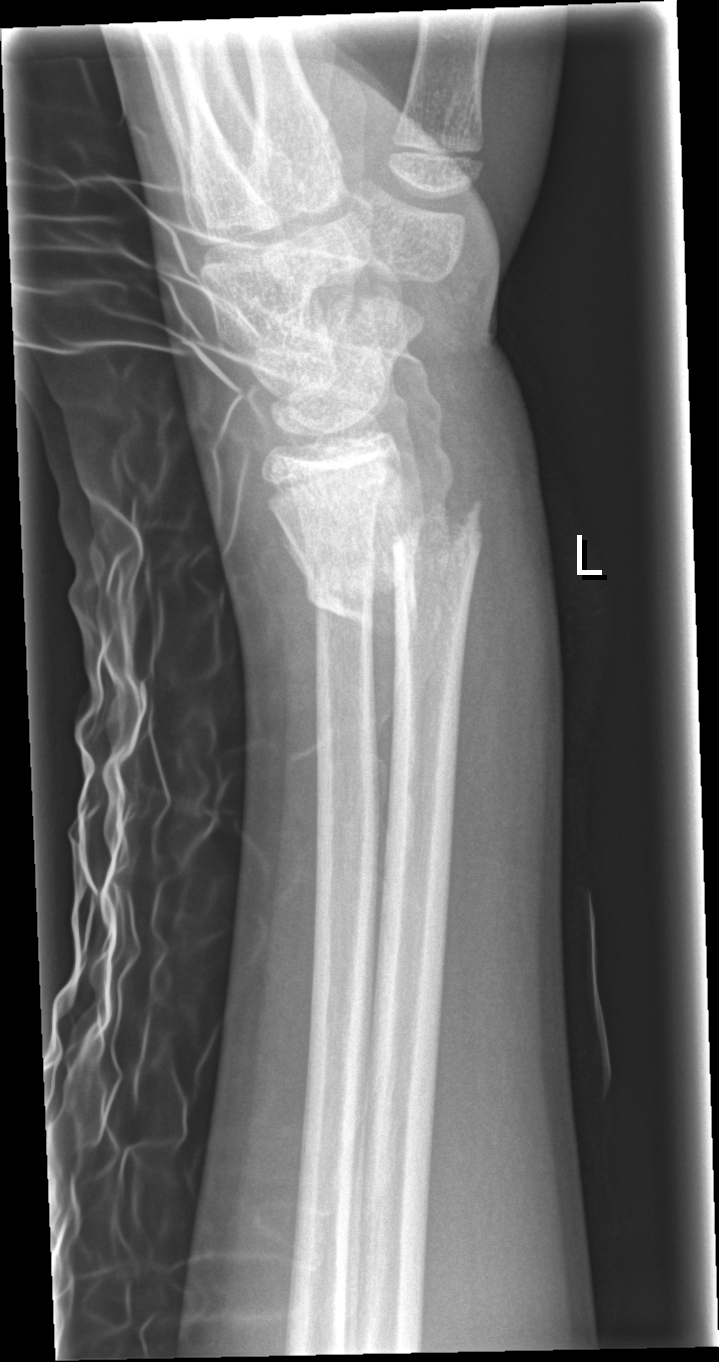

PA view · L wrist XR · age 13.4 y, male · 103.5 mm image width —
{"fracture": "bbox(294, 469, 482, 648)"}